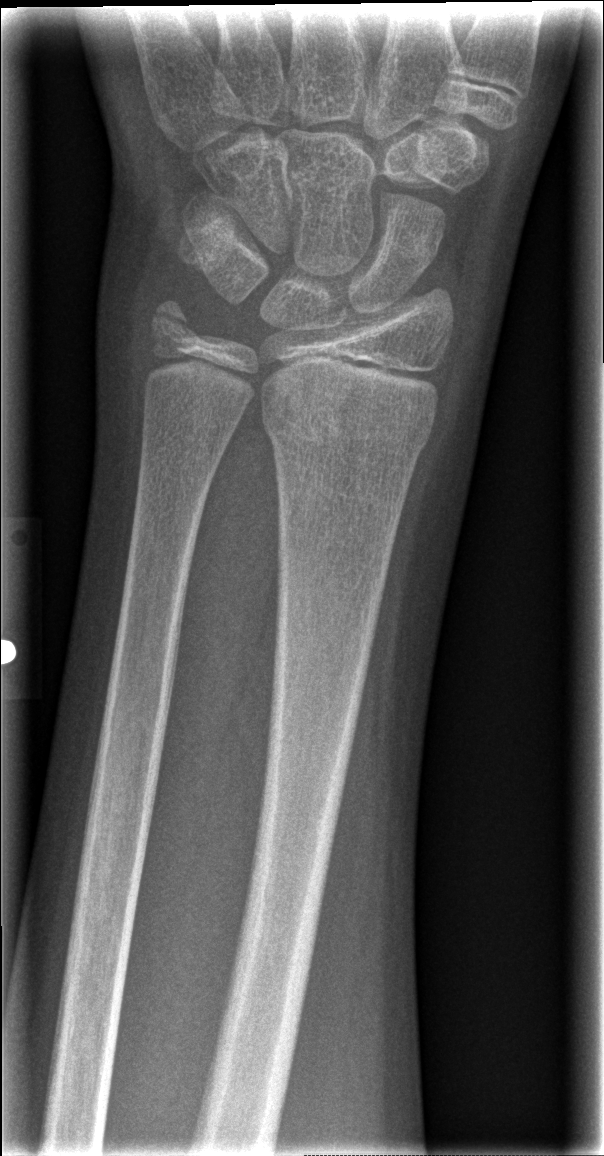 Posteroanterior | left plain radiograph of the wrist | 13.1y M | initial study.
- Fx: <259,386>-<439,462>, <140,293>-<202,363>.